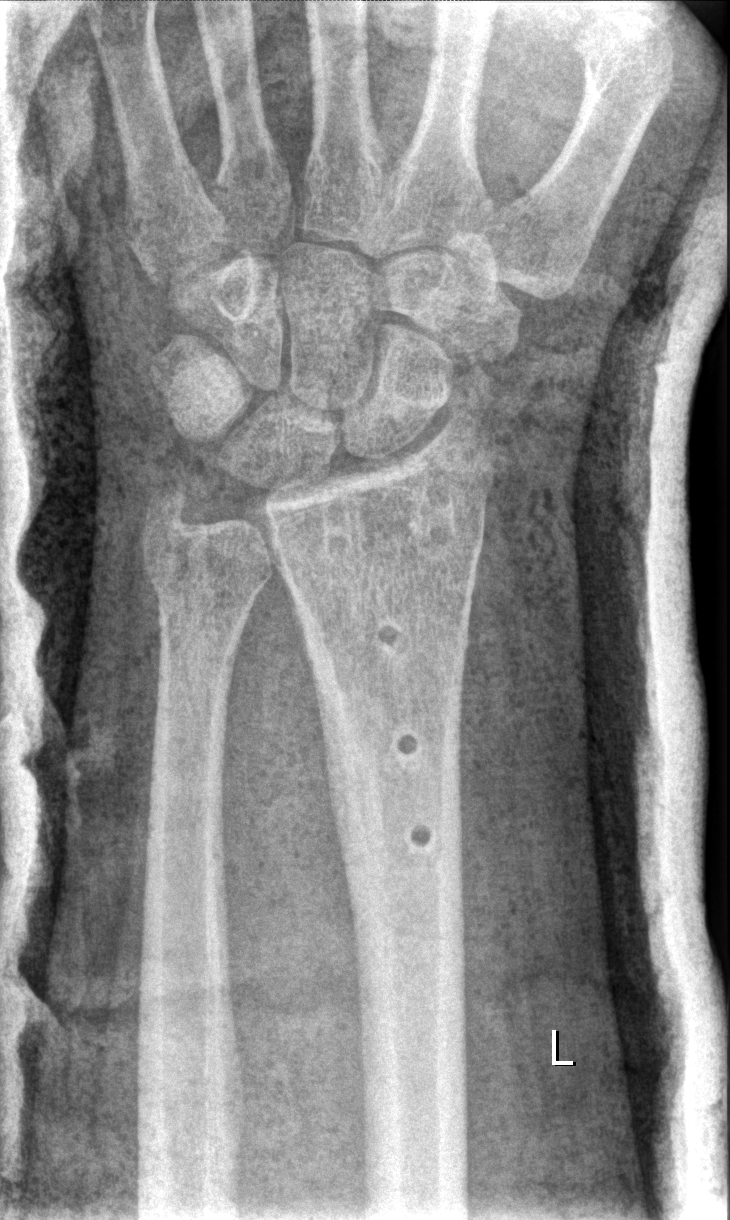 L wrist XR, posteroanterior, pediatric patient (boy, age 17.9), acquired on Siemens, 105.1 mm image width —
Bone anomaly = 3 @ [x1=374, y1=619, x2=438, y2=856] [x1=404, y1=461, x2=461, y2=564] [x1=316, y1=480, x2=372, y2=567]
Fx = none labeled